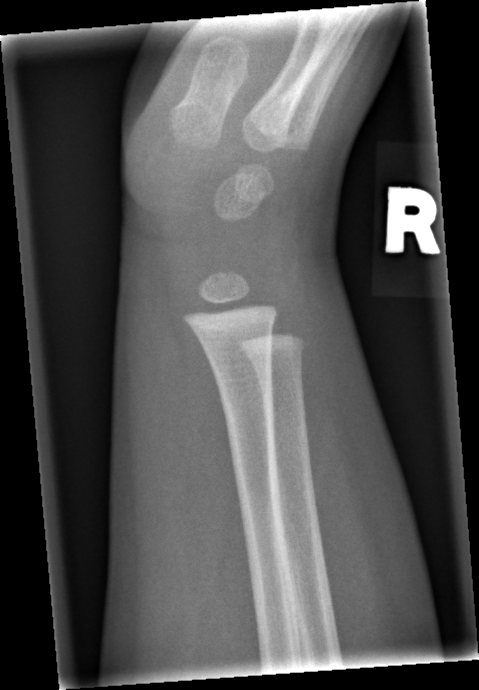

Lat projection; right wrist radiograph.
Fracture: none labeled